L wrist plain film; posteroanterior; pediatric patient (boy, age 10.6); detector: Siemens; image 84.7 mm wide; 588 x 854 px.

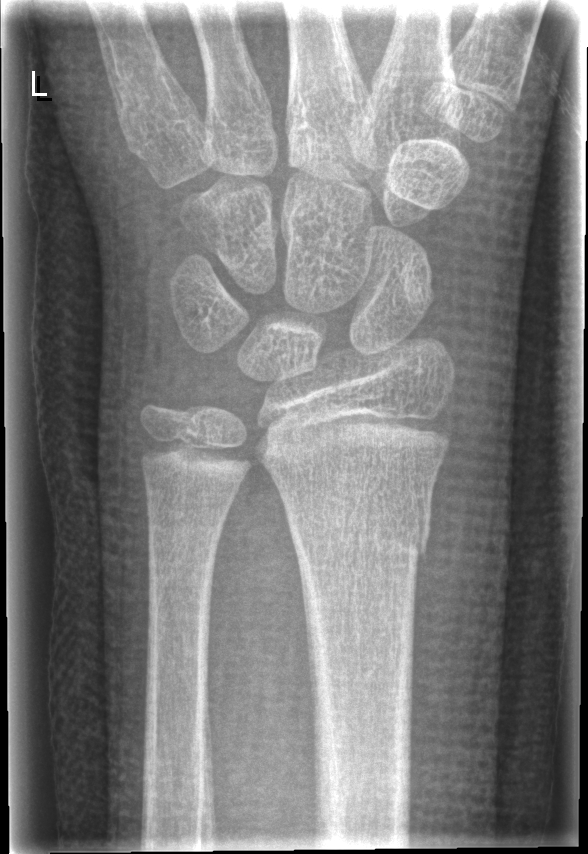   ao: 23-M/2.1
  fracture: (left=286, top=494, right=437, bottom=568)